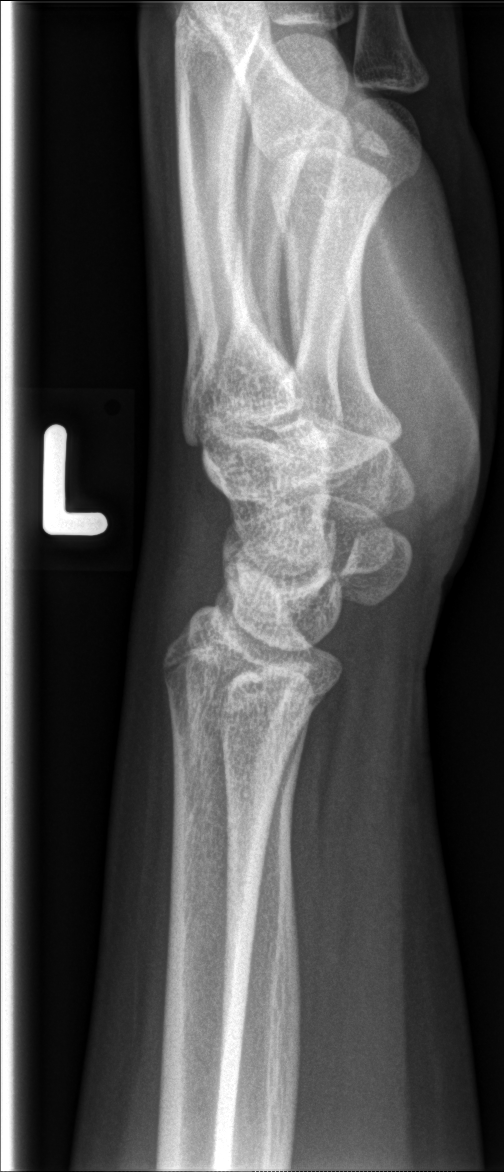

Lt wrist X-ray, lat view, girl, 16.4 yo, 504 by 1172 pixels.
No fracture labeled.